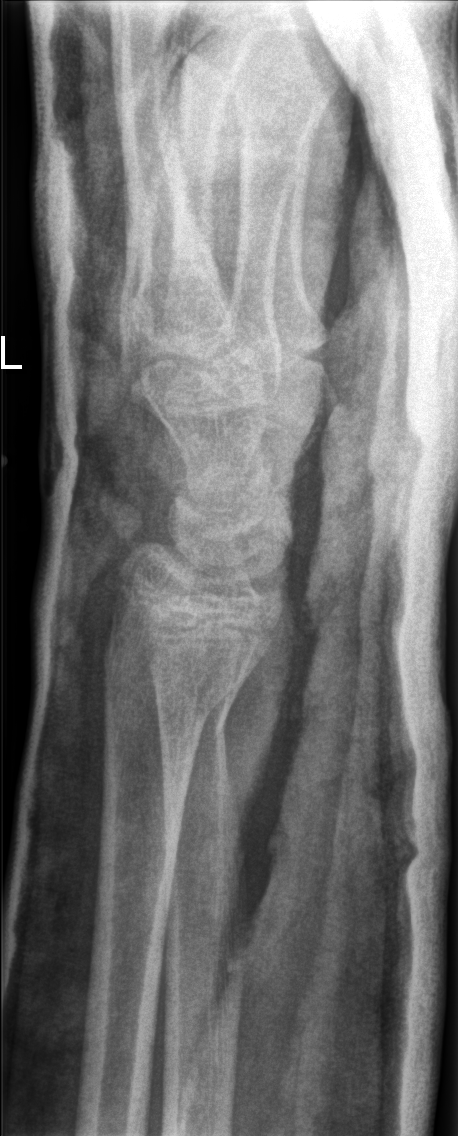
Lat view | left plain radiograph of the wrist | 14.7y F | image size 458x1136.
Findings: Two fractures at [102, 619, 247, 733]; [156, 677, 237, 745].